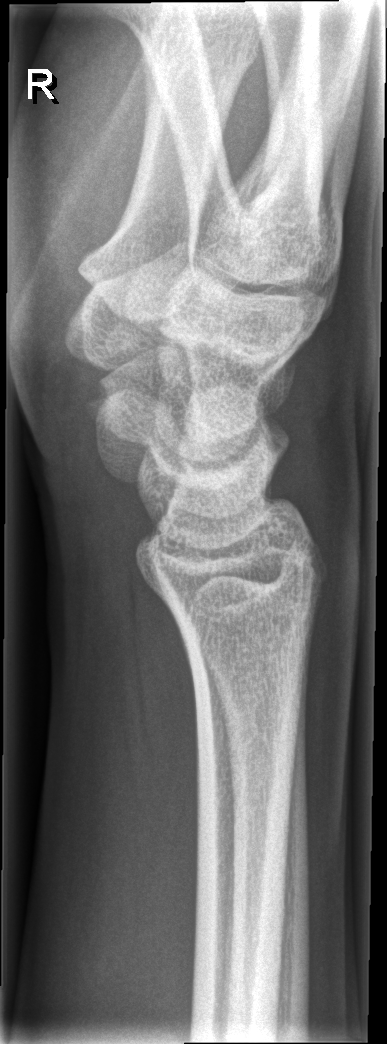
Right pediatric wrist radiograph, lat, pediatric patient (male, age 18.6), follow-up study, findings marked uncertain by the reading radiologist, Siemens
# coordinates are [x1, y1, x2, y2] in image pixels
fracture: none labeled
boneanomaly: 1 @ (left=78, top=364, right=129, bottom=439)